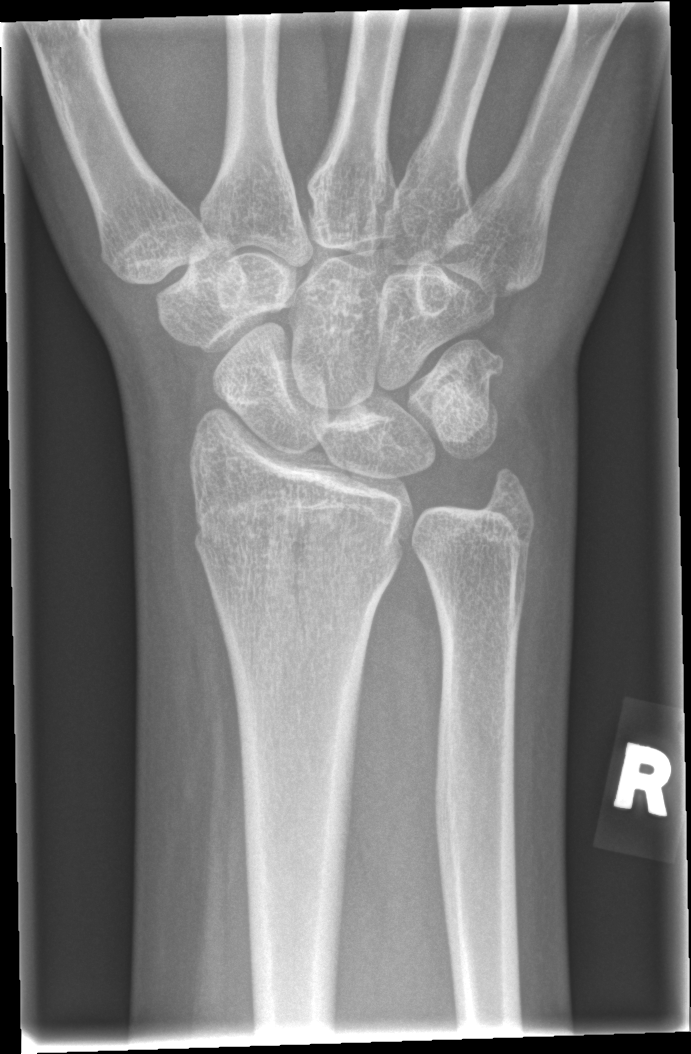

AP, right wrist plain film, 17.9y F, initial study, 691 x 1054 px
Boxes as x1,y1,x2,y2 (top-left / bottom-right, pixel units).
One bone fracture at 190,498,411,595.
AO code 23r-M/2.1.